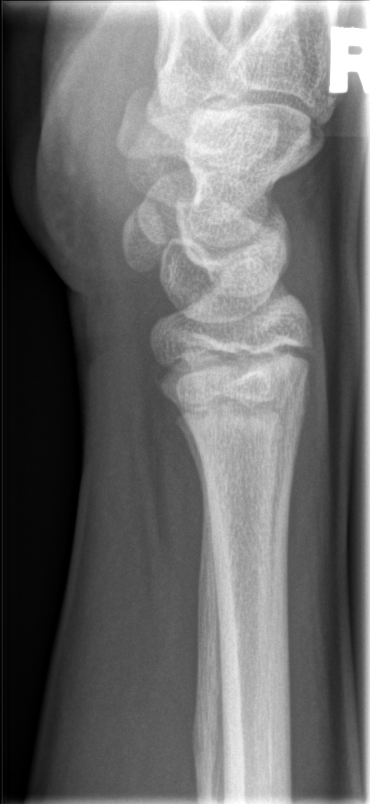 Lat projection, right wrist X-ray.
{"fracture": "none labeled"}